Right wrist XR · frontal view · index exam: 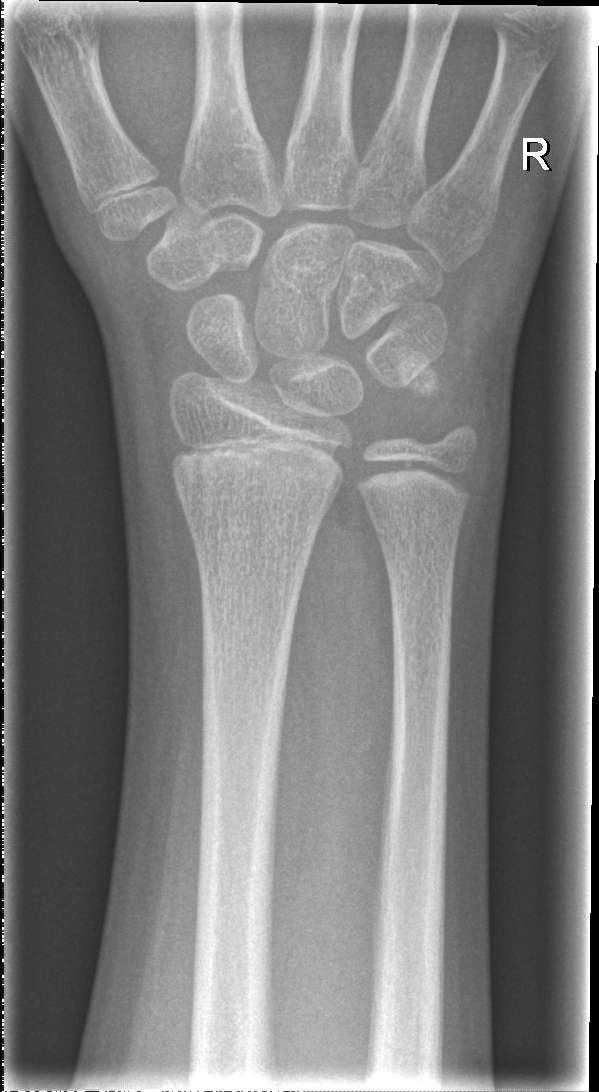
{
  "fracture": "none labeled"
}